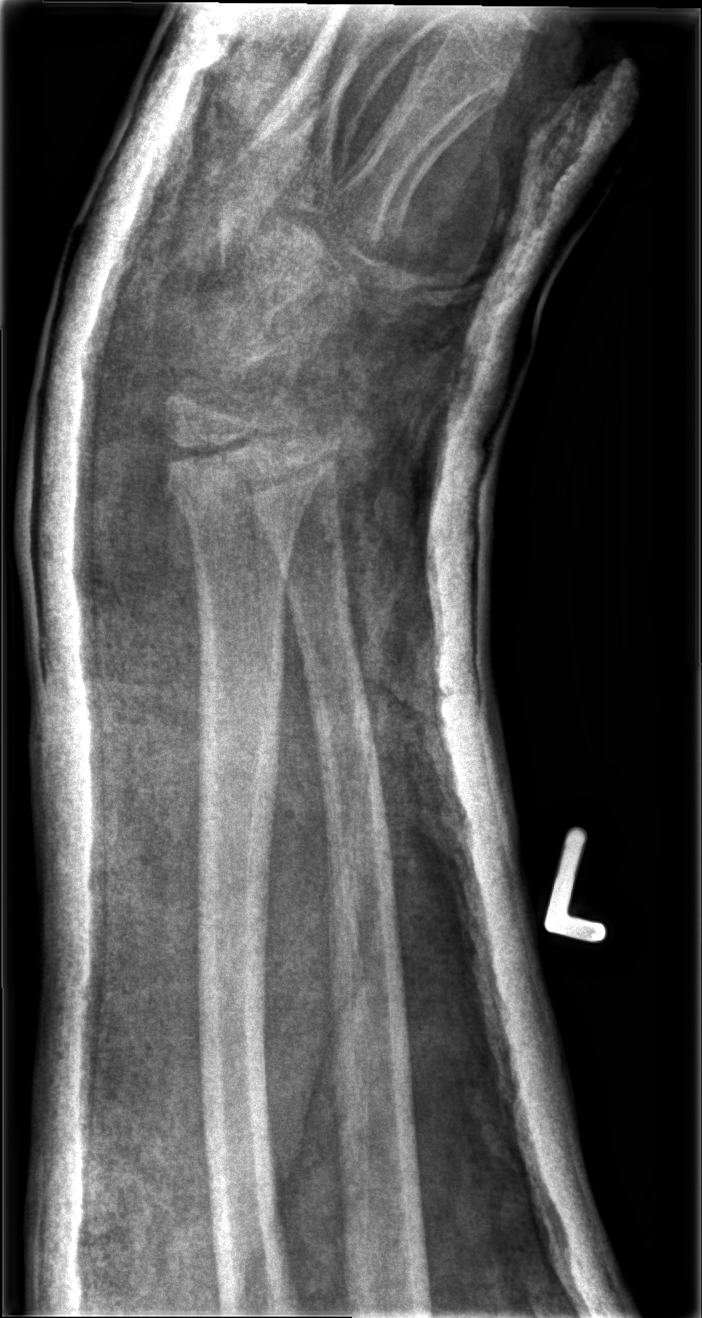 L pediatric wrist radiograph; lat projection; cast present.
ao: 23r-E/2.1
fracture: (left=158, top=425, right=330, bottom=527)